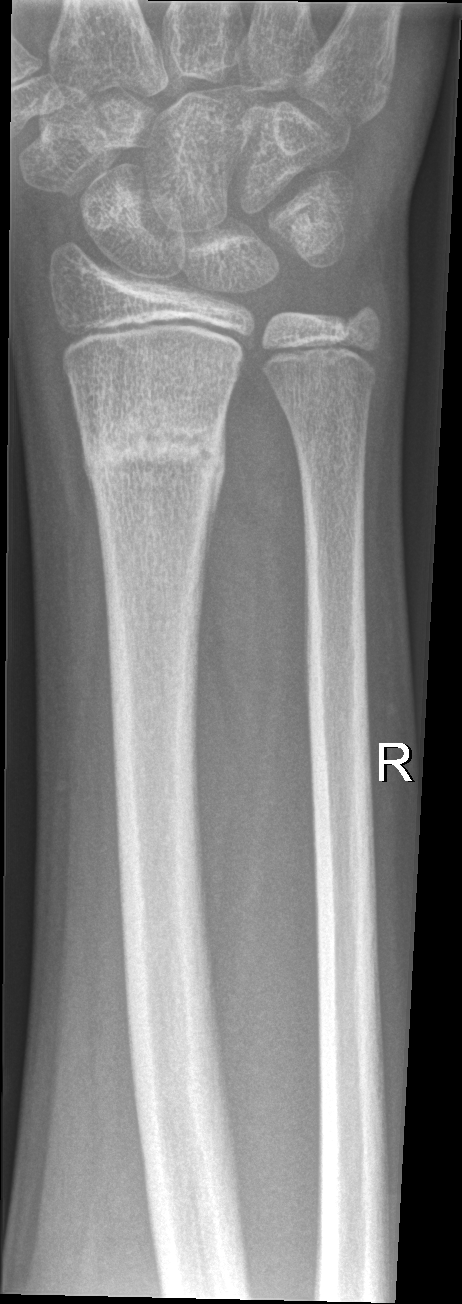 PA/AP · R wrist X-ray · 12-year-old male · 462 by 1304 pixels
Fracture = 1 @ [x1=76, y1=389, x2=232, y2=494]
Osteopenia = present
Periosteal new bone = [x1=204, y1=399, x2=229, y2=575]